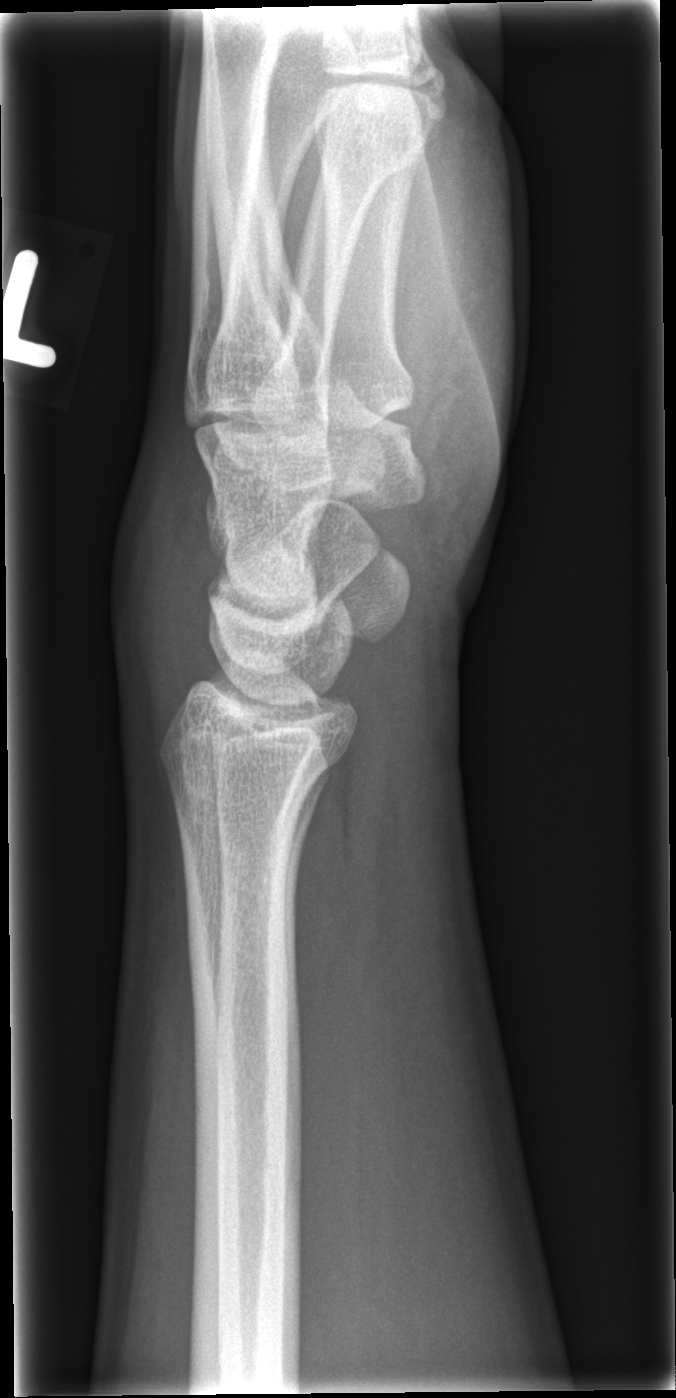 Lateral projection | left wrist XR | pediatric patient (male, age 16.7)
- Bounding boxes in image-pixel xyxy.
- AO code 72B(b).
- Fx: present but not clearly seen in this view.
- One soft tissue abnormality at 103,440,216,734.